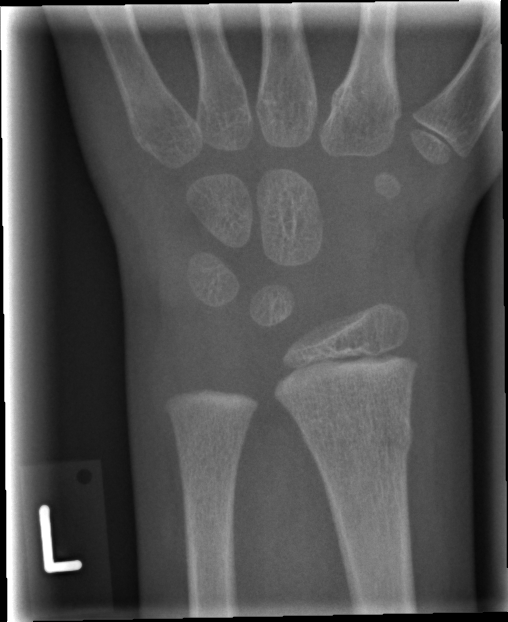 Lt plain radiograph of the wrist, PA projection, index exam:
Fracture: [x1=298, y1=414, x2=418, y2=466]. Fracture classified AO/OTA 23r-M/2.1.